Left wrist radiograph · lateral · age 12.1 y, boy · presentation radiograph
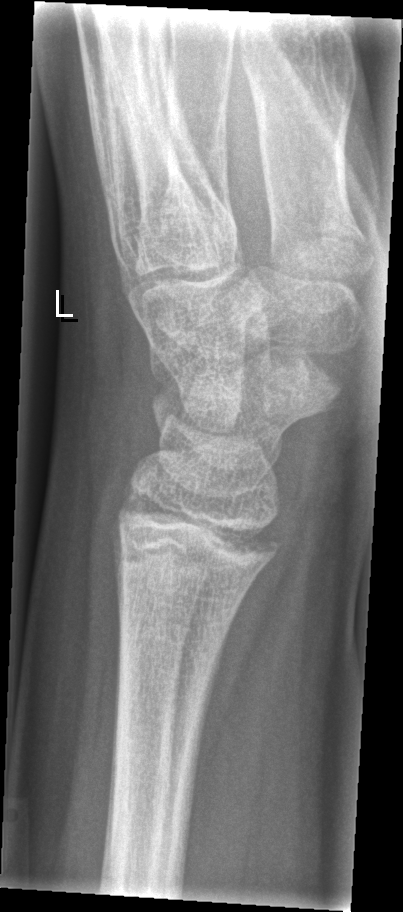 Q: Any fracture seen?
A: Fracture: none labeled